Left pediatric wrist radiograph; AP; 4-year-old girl; image width 67.1 mm; image size 466x606.

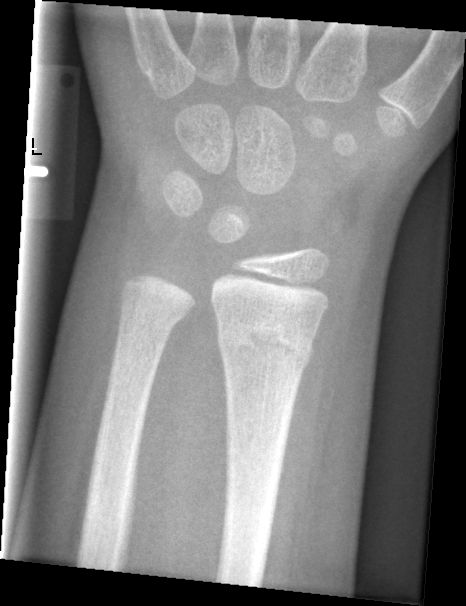

Findings: Fracture classified AO/OTA 23-M/2.1. Bone fractures — (left=214, top=316, right=316, bottom=376), (left=116, top=292, right=188, bottom=341).